Left wrist pediatric wrist radiograph; posteroanterior projection; age 11.5 y, female —
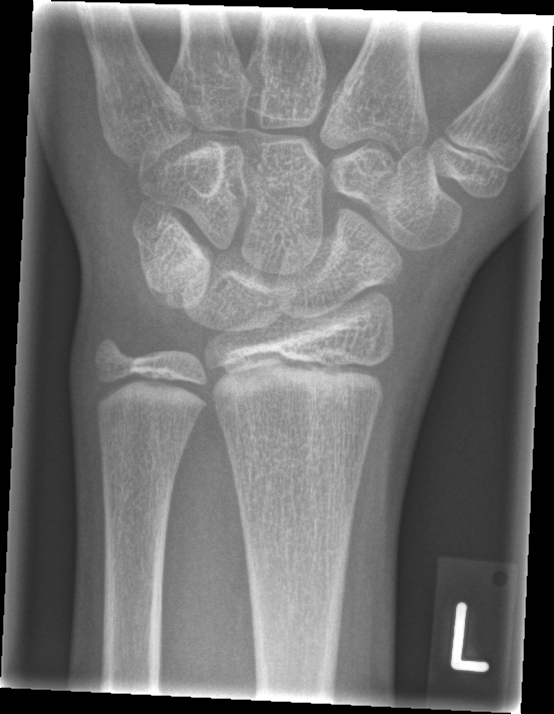
Q: Is there a fracture?
A: No fracture bounding box